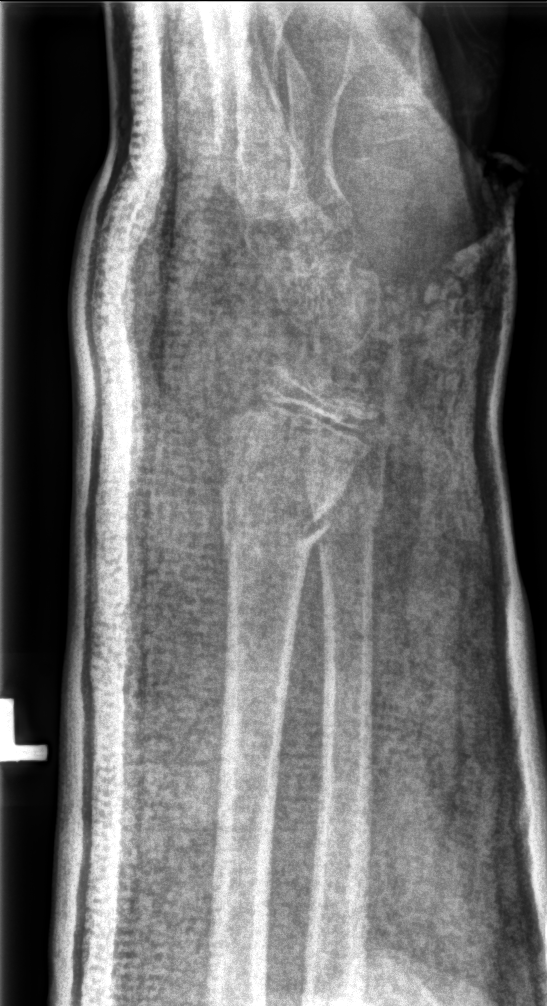
Lateral view · left wrist X-ray:
Coordinates are [x1, y1, x2, y2] in image pixels.
Fx — [x1=223, y1=475, x2=355, y2=569]; [x1=304, y1=475, x2=388, y2=534].
Fracture classified AO/OTA 23-M/3.1.